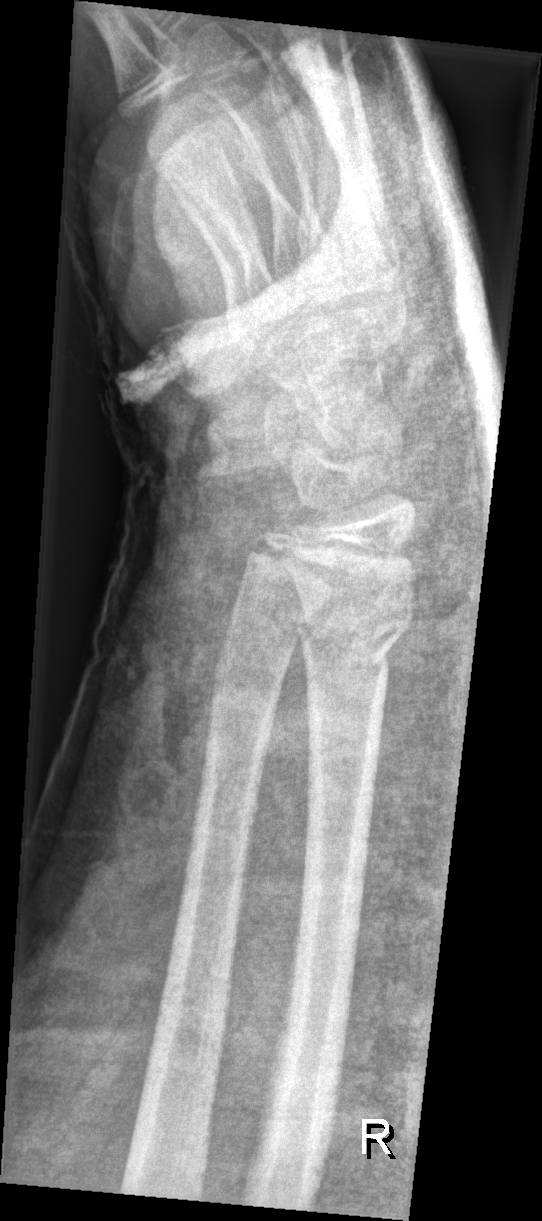

Right wrist X-ray · lateral projection · pediatric patient (girl, age 8) · subsequent exam · cast present
(boxes as x1,y1,x2,y2 (top-left / bottom-right, pixel units))
Fracture = 2 @ 289,582,417,664; 208,615,302,702